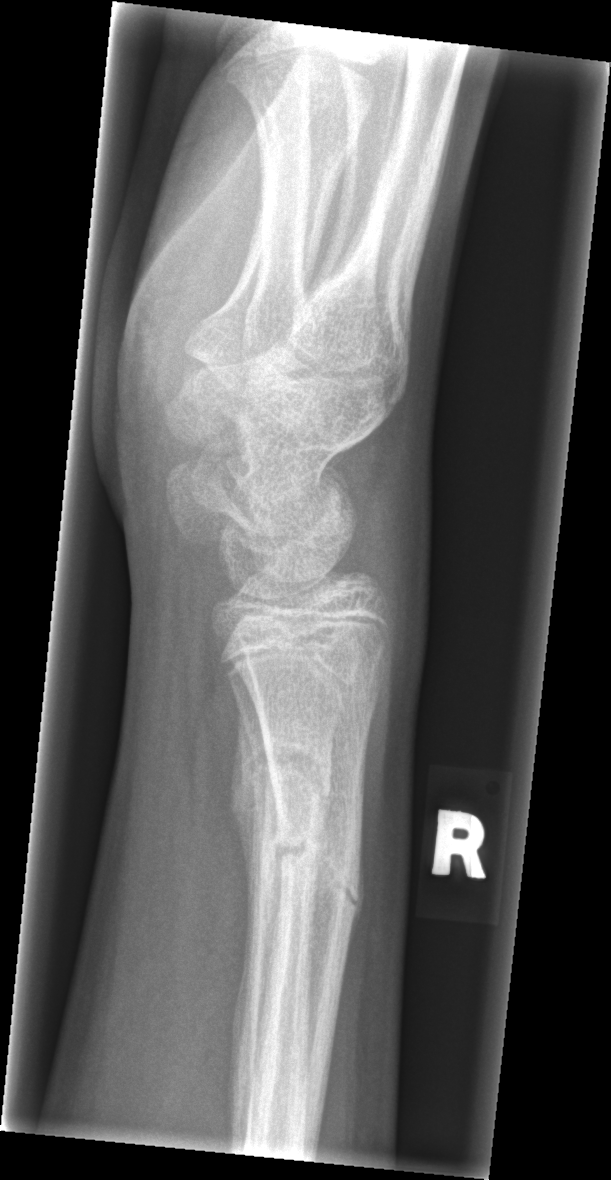 Lateral projection, Rt plain radiograph of the wrist, age 13.8 y, boy, follow-up study
* AO/OTA classification: 23-M/3.1.
* Bone fracture: bbox(271, 810, 364, 919); bbox(239, 725, 338, 825).
* Osteopenic.